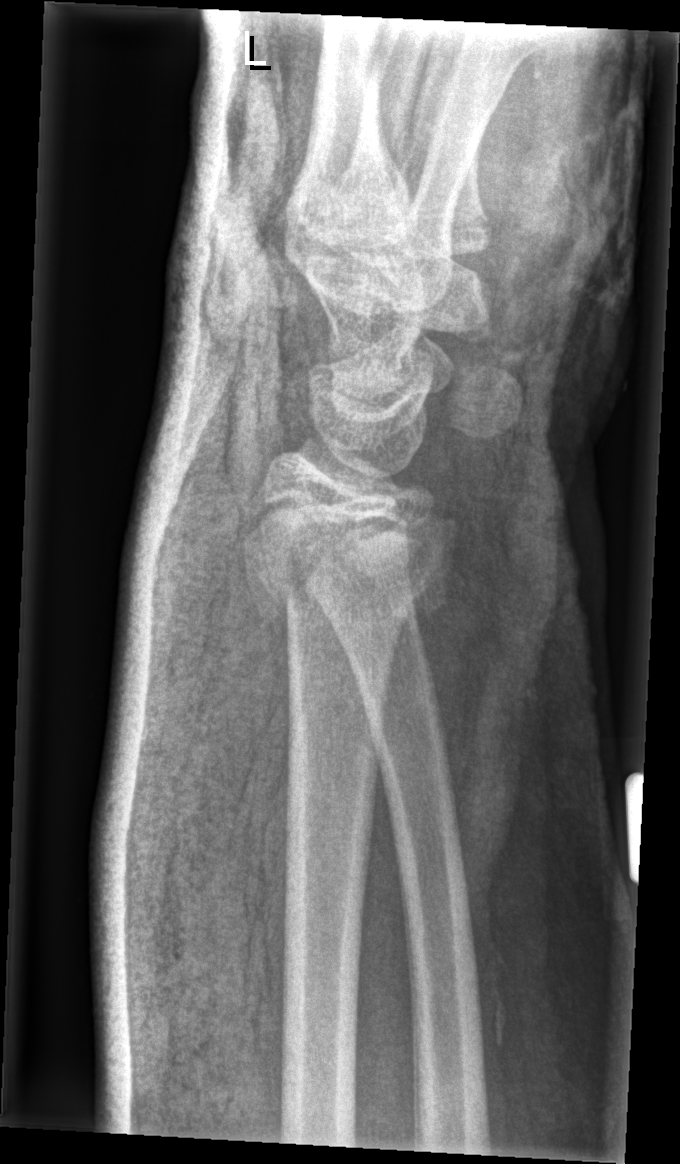

Lat projection · left wrist XR · 12.4-year-old girl · cast present · image width 97.9 mm
(bounding boxes in image-pixel xyxy)
Fx = (left=243, top=495, right=460, bottom=619)
AO classification = 23r-M/3.1; 23u-E/7